Lateral; Rt wrist XR; 12.7y M; 392x786 —

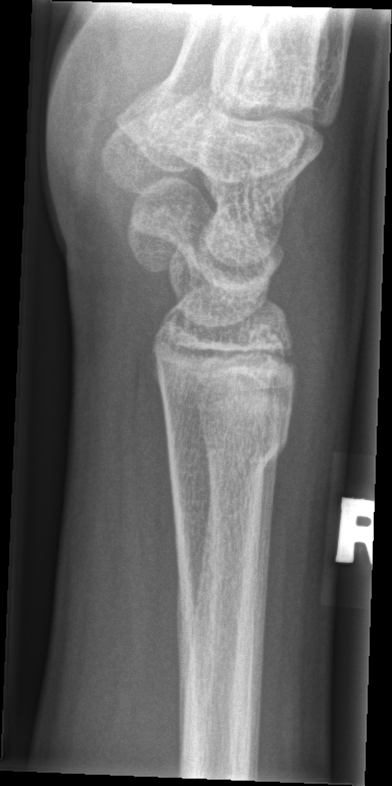

Q: Fracture present?
A: One bone fracture at (165, 425, 290, 479)